Left wrist radiograph | lateral view | image size 446x896
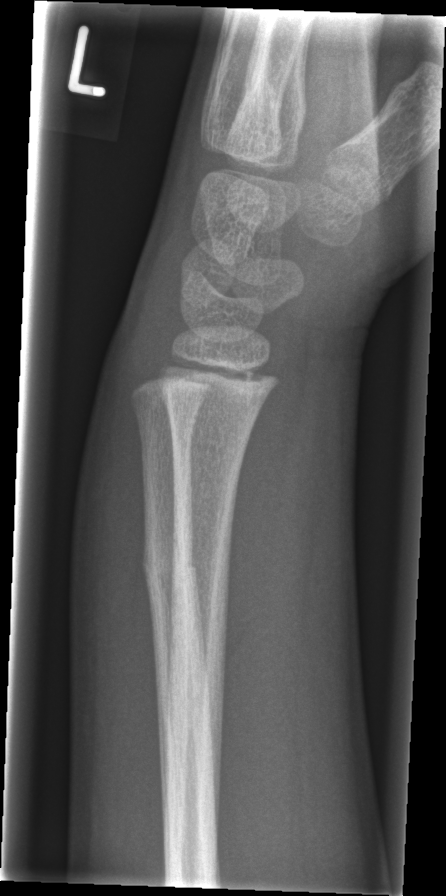 * Bounding boxes in image-pixel xyxy.
* Fracture identified at 139 511 200 632.
* Fracture classified AO/OTA 23u-M/2.1.